Frontal view, Lt plain radiograph of the wrist

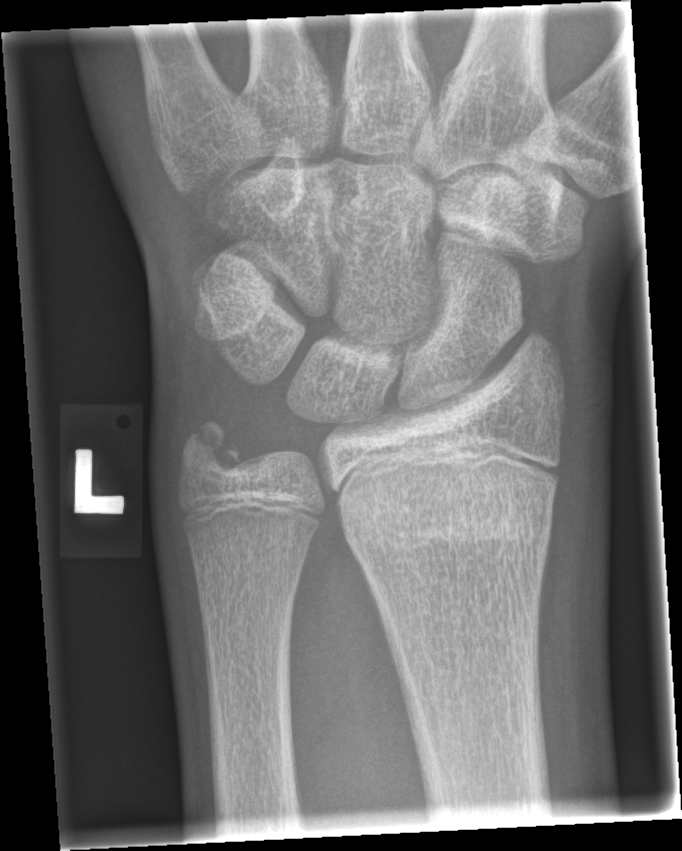 FINDINGS: (bounding boxes in image-pixel xyxy) Decreased bone density (osteopenia). AO/OTA classification: 23r-M/3.1; 23u-E/7. Fracture identified at (left=339, top=473, right=556, bottom=565) (left=175, top=418, right=245, bottom=481).